Posteroanterior projection | Lt wrist XR

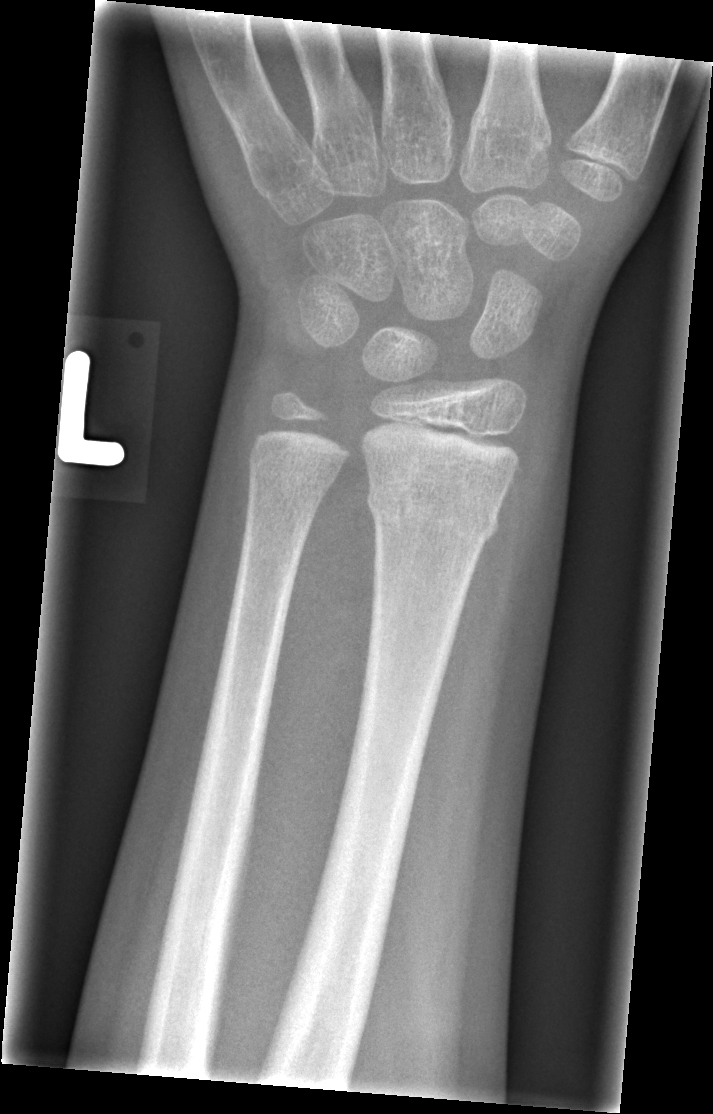

FINDINGS — (pixel coordinates, top-left origin, xyxy) AO/OTA classification: 23-M/2.1. Bone fracture: bbox(364, 474, 503, 550); bbox(245, 449, 343, 504).